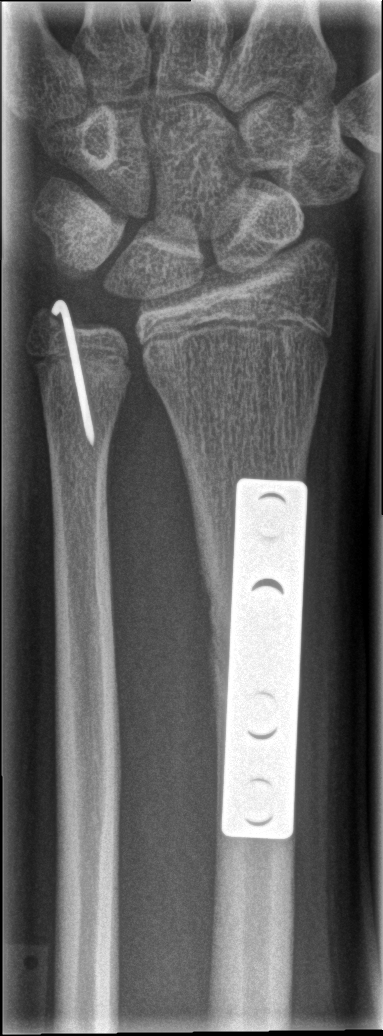
PA/AP, left wrist X-ray, pediatric patient (female, age 13.8):
* One Fx at (193, 524, 223, 684).
* Two hardware at (216, 477, 310, 842) (48, 296, 97, 450).